Rt wrist XR · lateral projection · age 10.2 y, male · image size 436x1222

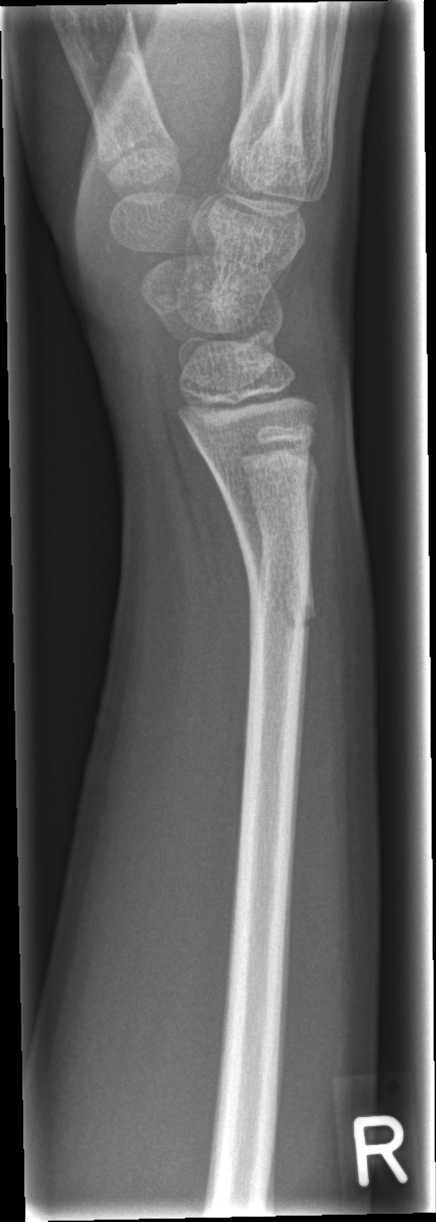 Q: Fracture present?
A: One bone fracture at <239,536>-<320,646>